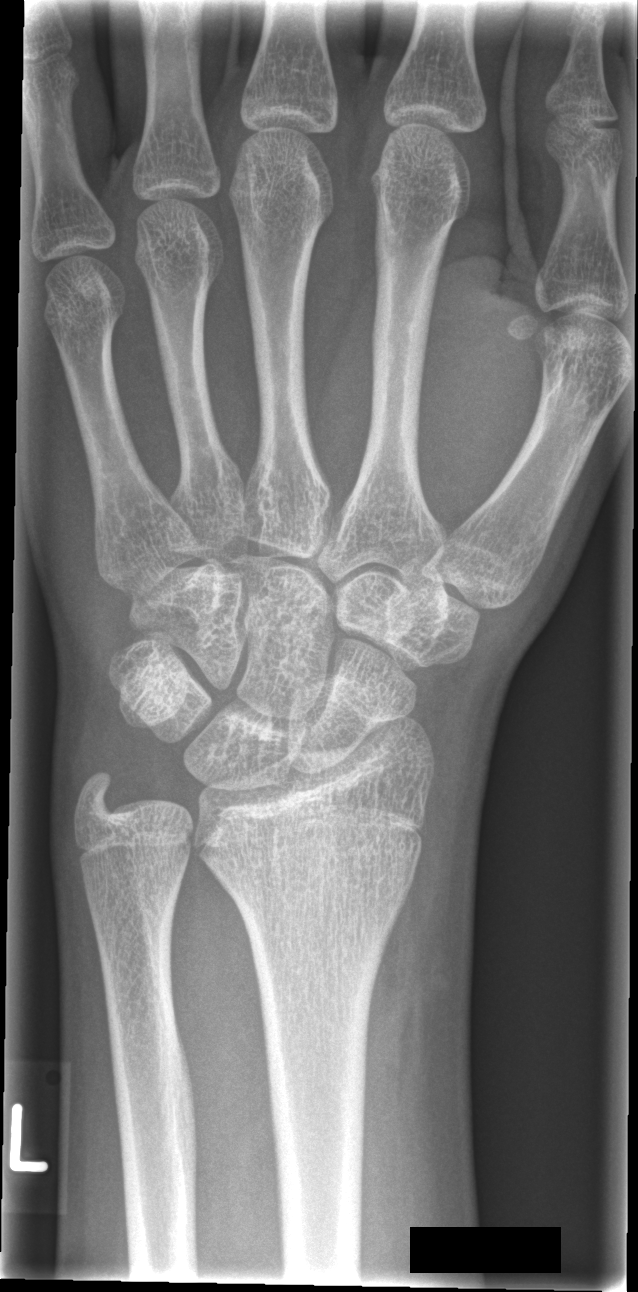 PA/AP projection; L wrist plain film; pediatric patient (girl, age 16); Siemens
{"fracture": "none labeled"}